Left wrist plain film · lat projection · image 73.6 mm wide 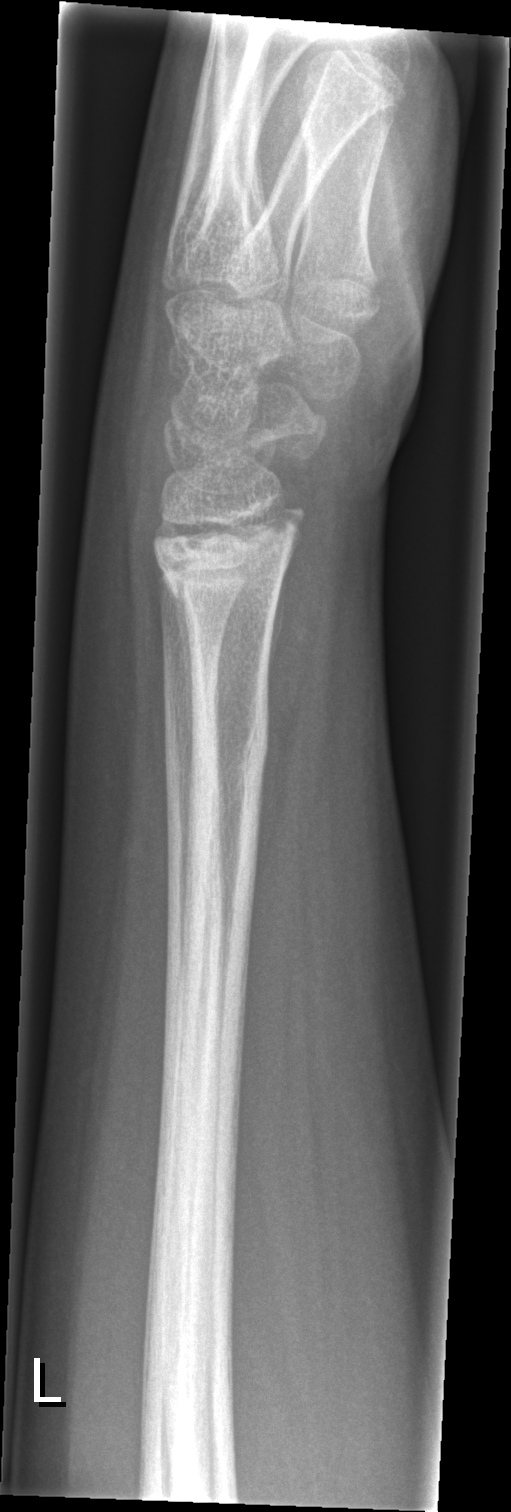

{"_coords": "boxes as x1,y1,x2,y2 (top-left / bottom-right, pixel units)", "osteopenia": "present", "periostealreaction": "2 @ (166, 584, 195, 769); (267, 556, 290, 709)", "fracture": "(149, 498, 310, 600)"}